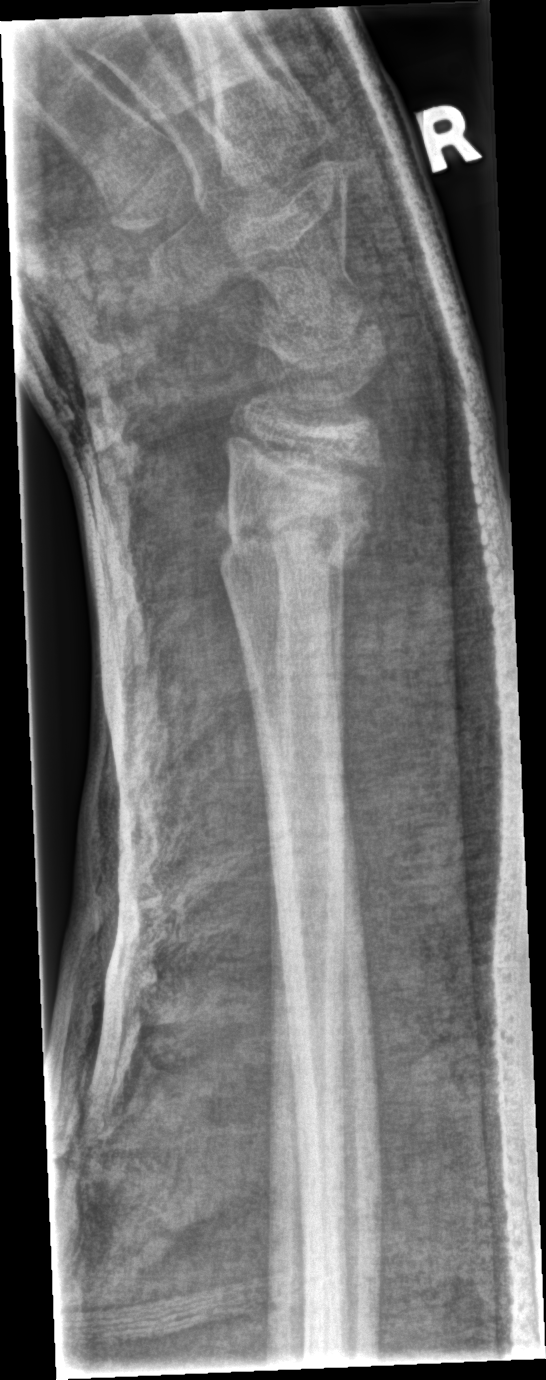 Lateral view | right plain radiograph of the wrist | 14.1y M | in cast | image 78.6 mm wide:
(coordinates are [x1, y1, x2, y2] in image pixels)
bone fracture = 1 @ 204 469 386 596